Posteroanterior view | left plain radiograph of the wrist | 5.2y M | imaged through cast | 672 by 830 pixels. 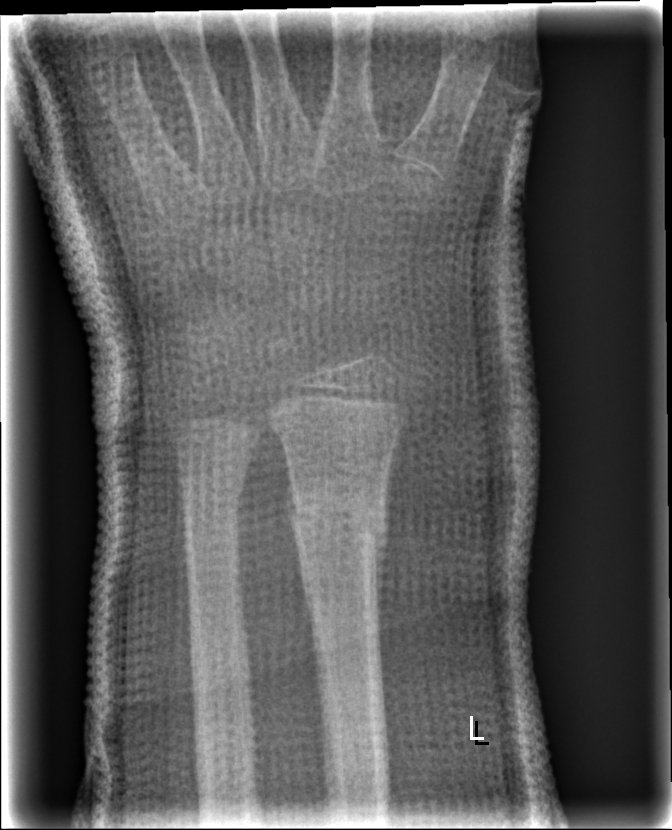
(boxes as x1,y1,x2,y2 (top-left / bottom-right, pixel units))
Fracture: 2 @ [281, 483, 392, 568], [174, 464, 249, 517]